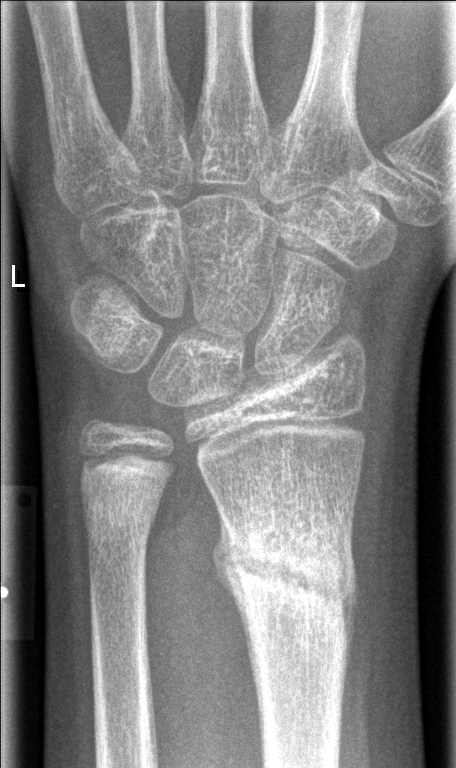 Left wrist pediatric wrist radiograph, frontal, age 10.4 y, female, 65.7 mm image width, 456x768 —
Q: Fracture present?
A: Bone fractures — (left=208, top=513, right=360, bottom=628) (left=80, top=484, right=163, bottom=536)
Q: Bone density?
A: Osteopenia
Q: What is the AO/OTA classification?
A: Fracture classified AO/OTA 23r-M/3.1; 23u-M/2.1
Q: Any periosteal thickening?
A: Periosteal thickening — (left=210, top=497, right=264, bottom=768); (left=339, top=496, right=362, bottom=705)